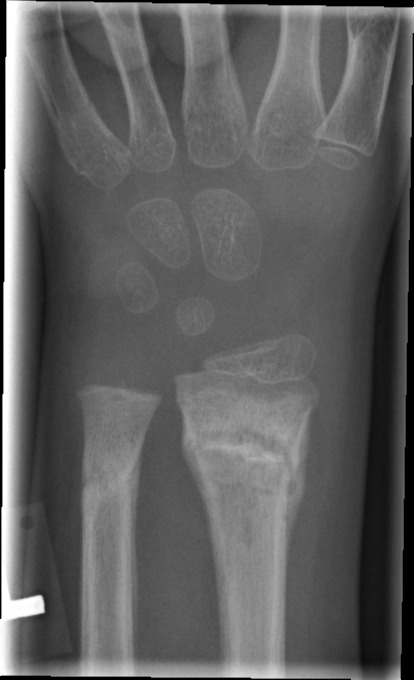 Frontal · L wrist X-ray · boy, 5.1 yo · detector: Siemens.
Coordinates are [x1, y1, x2, y2] in image pixels. Fracture classified AO/OTA 23-M/3.1. Periosteal thickening: [x1=180, y1=417, x2=216, y2=569]; [x1=284, y1=408, x2=314, y2=585]; [x1=126, y1=445, x2=143, y2=668]. Bone fracture: [x1=181, y1=413, x2=306, y2=499], [x1=77, y1=449, x2=143, y2=503].